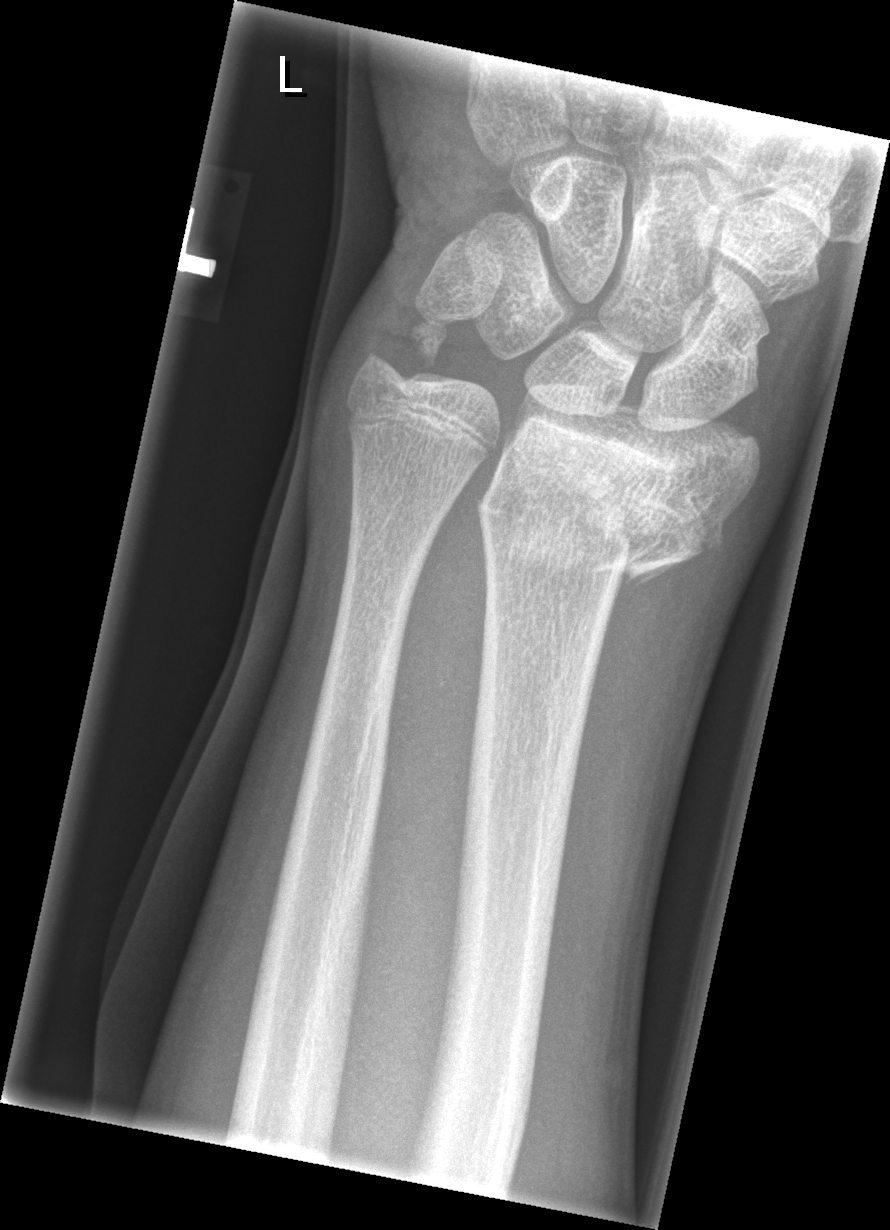
AP, Lt wrist radiograph, boy, 16.6 yo, image 128.2 mm wide:
(pixel coordinates, top-left origin, xyxy)
Q: What is the AO/OTA classification?
A: Fracture classified AO/OTA 23r-M/3.1; 23u-E/7
Q: Fracture present?
A: Two bone fractures at (left=473, top=441, right=730, bottom=591) (left=357, top=314, right=451, bottom=387)